PA projection; left wrist X-ray; 11.4y F; detector: Siemens; 518 by 1158 pixels:
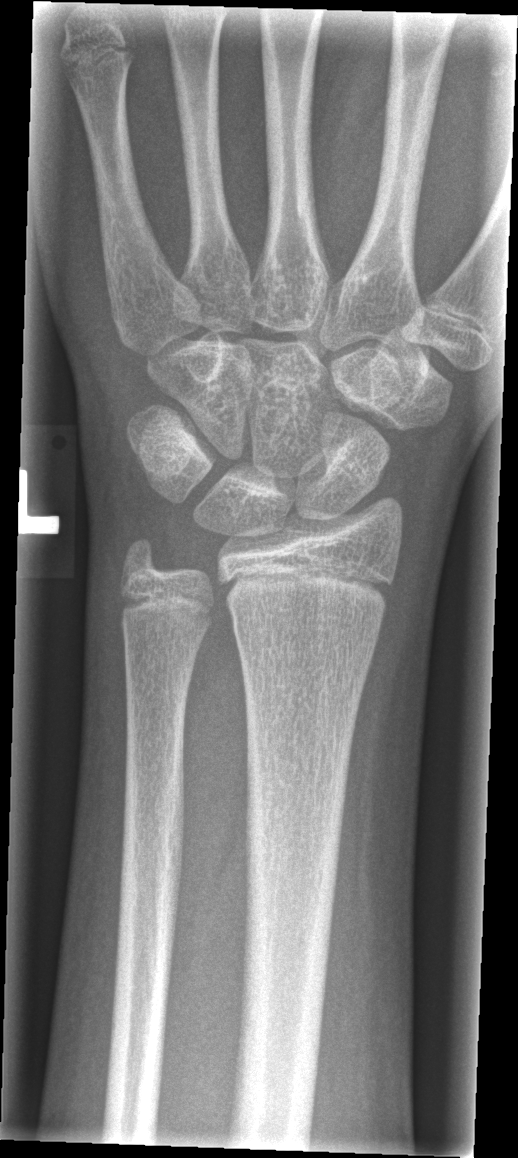

FINDINGS — No fracture labeled.